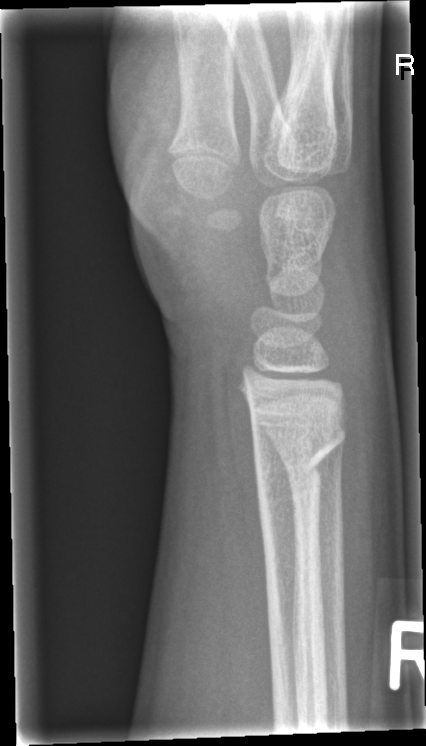
Right wrist radiograph | lat | presentation radiograph | image size 426x746
FINDINGS — (coordinates are [x1, y1, x2, y2] in image pixels) Fracture classified AO/OTA 23r-M/2.1. Fx: (left=249, top=408, right=349, bottom=491).